AP view; L wrist radiograph — 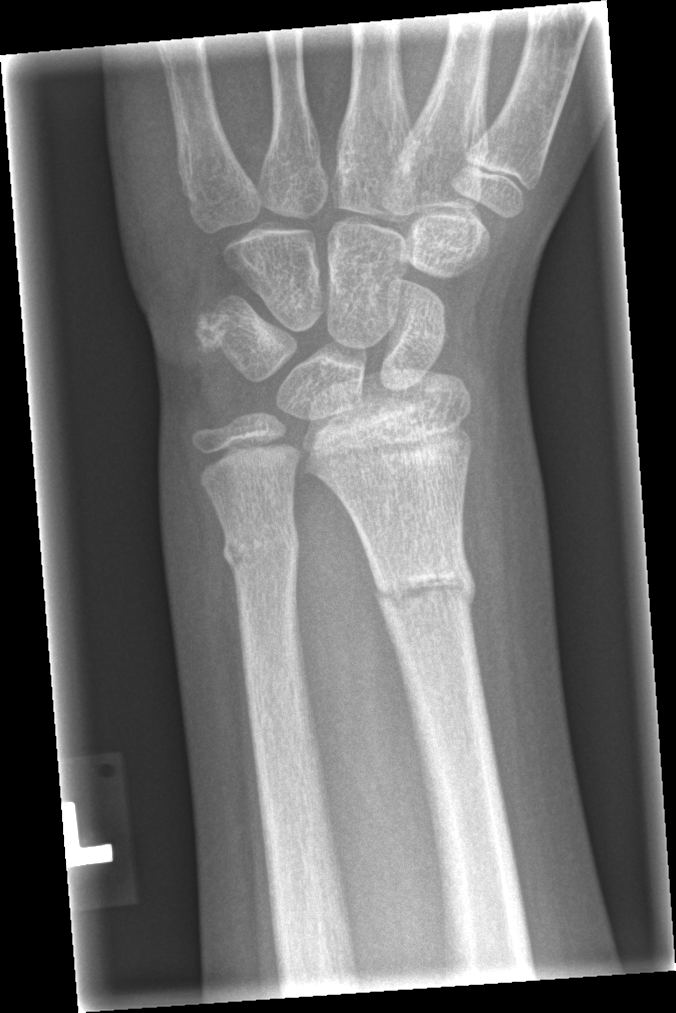
• Boxes as x1,y1,x2,y2 (top-left / bottom-right, pixel units).
• AO/OTA classification: 23-M/3.1.
• Fracture: [x1=368, y1=561, x2=481, y2=621] [x1=221, y1=521, x2=303, y2=583].